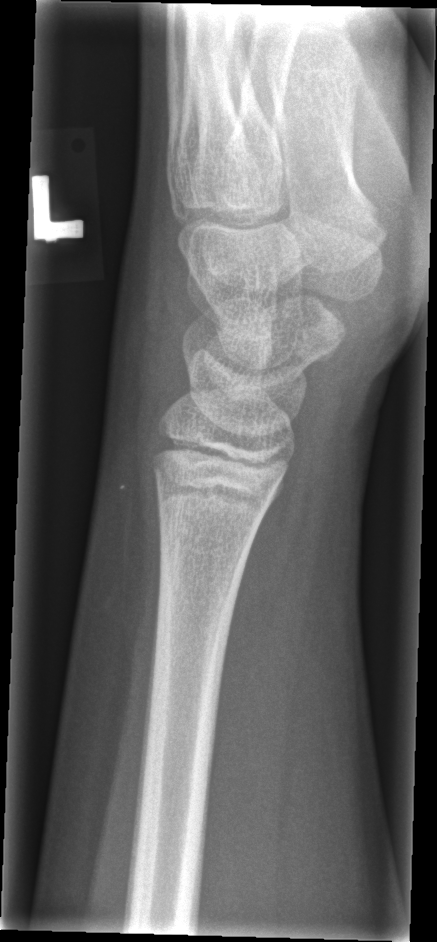
Left wrist XR | lateral projection | boy, 13.3 yo —
Q: Locate any fractures.
A: No fracture annotation